Lateral view | R pediatric wrist radiograph | male, 13.6 yo: 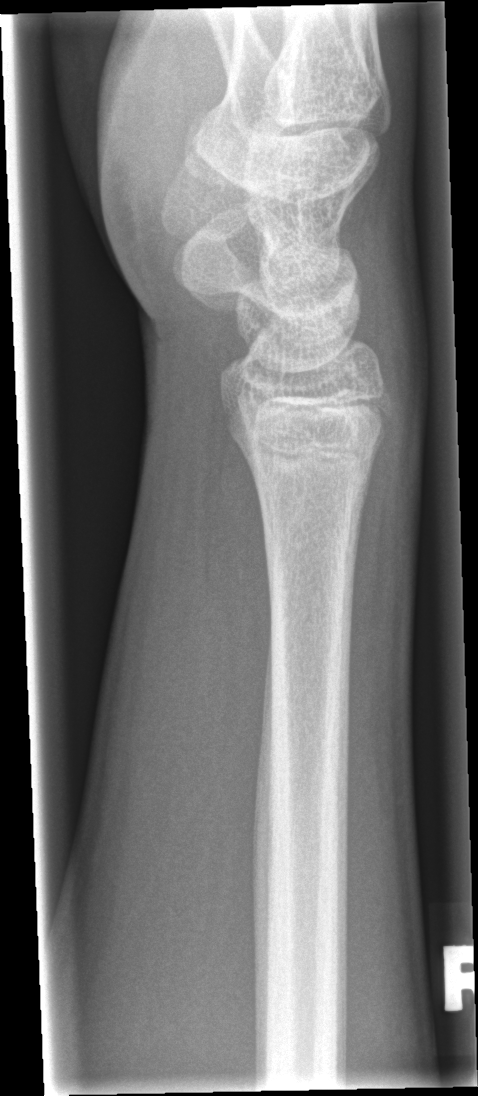

Fracture: none labeled.